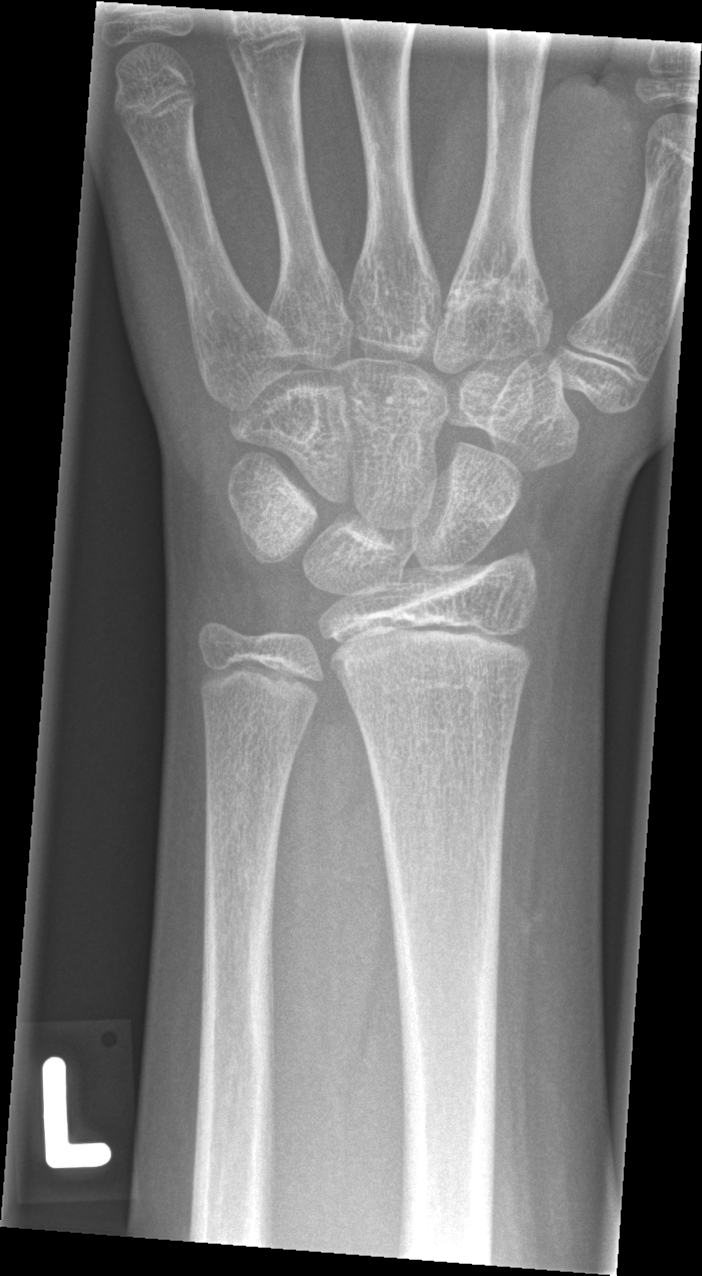
AP view | Lt wrist X-ray | 11.8y M | equivocal findings | Siemens.
fracture: none labeled